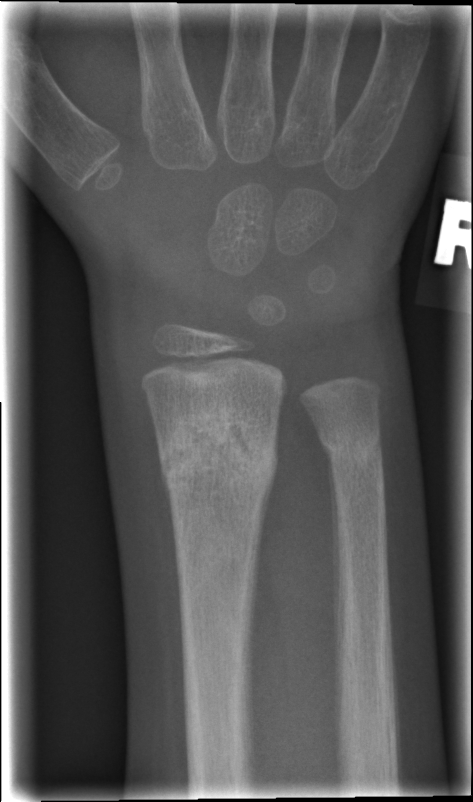

Rt pediatric wrist radiograph; posteroanterior projection; follow-up study
Q: Bone density?
A: Reduced bone mineral density
Q: Is there periosteal reaction?
A: One periosteal new bone at [x1=326, y1=446, x2=343, y2=688]
Q: Any fracture seen?
A: Fracture: [x1=153, y1=406, x2=283, y2=509]; [x1=314, y1=415, x2=385, y2=477]
Q: AO code?
A: AO/OTA classification: 23-M/2.1